PA view; Lt plain radiograph of the wrist; girl, 11 yo; initial study; 648x1146.
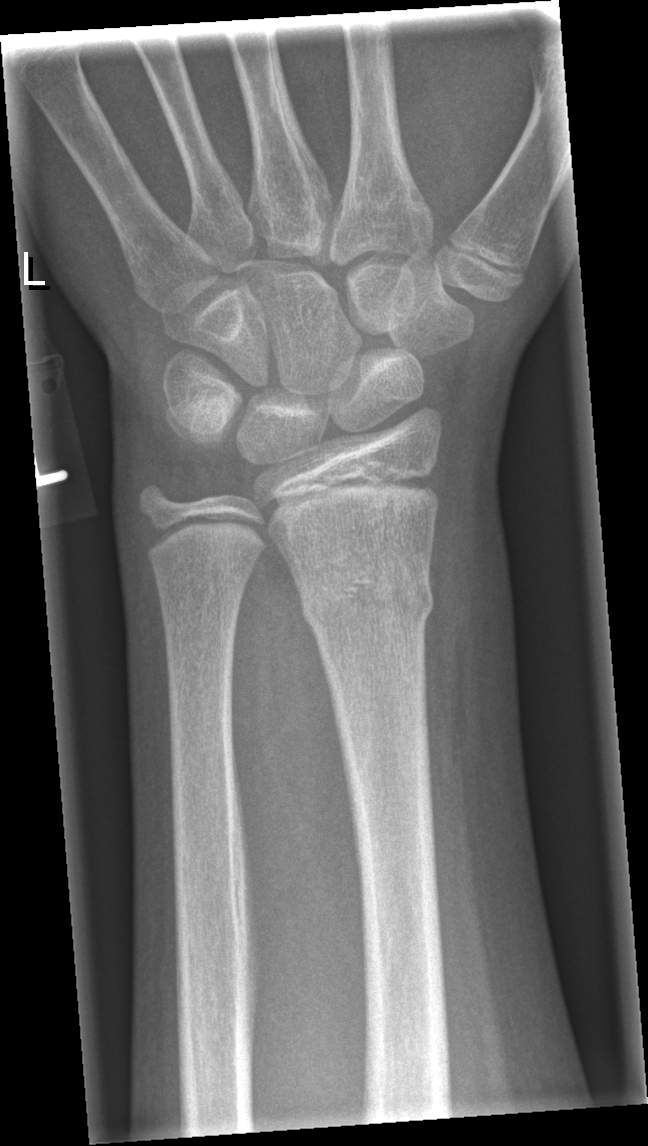

bone fracture = 1 @ bbox(290, 556, 437, 635)